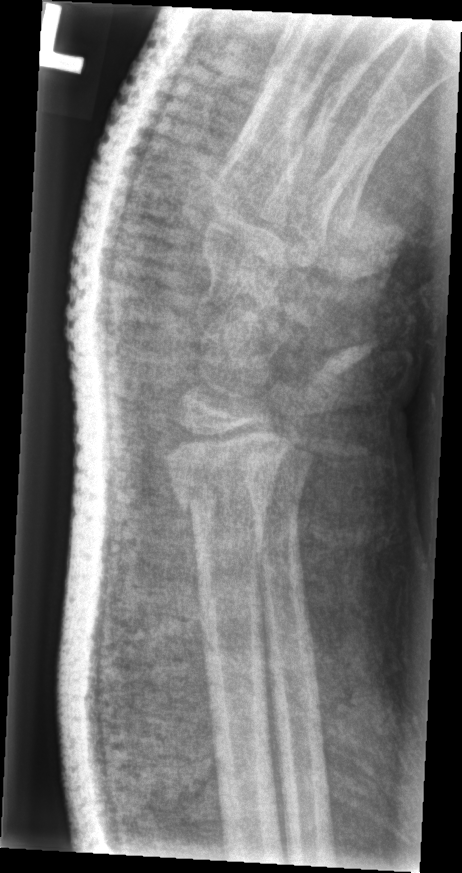
Left wrist plain film; lat view; 8.3y F; in cast; 66.5 mm image width; 462 by 873 pixels:
# bounding boxes in image-pixel xyxy
ao: 23r-E/2.1
fracture: [x1=159, y1=421, x2=294, y2=527]